Lateral view · right pediatric wrist radiograph · age 14.1 y, boy · initial study · diagnosis uncertain · 426 by 846 pixels. 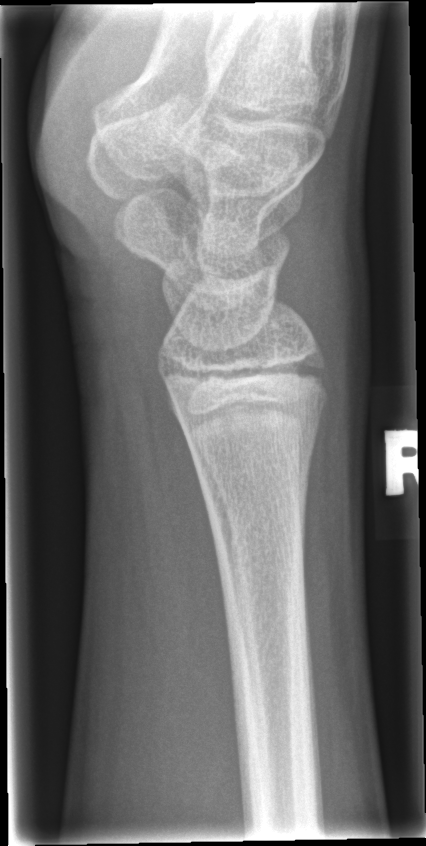 No fracture annotation.